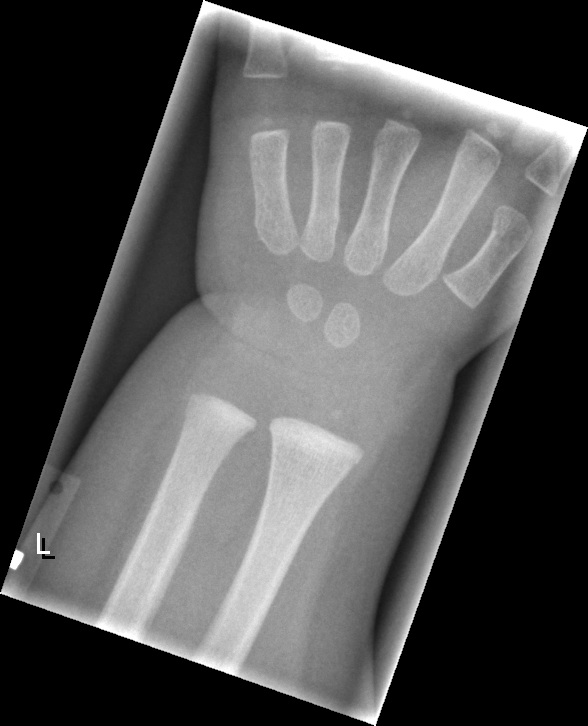 Left wrist X-ray · posteroanterior · female, 1.1 yo.
fracture: none labeled